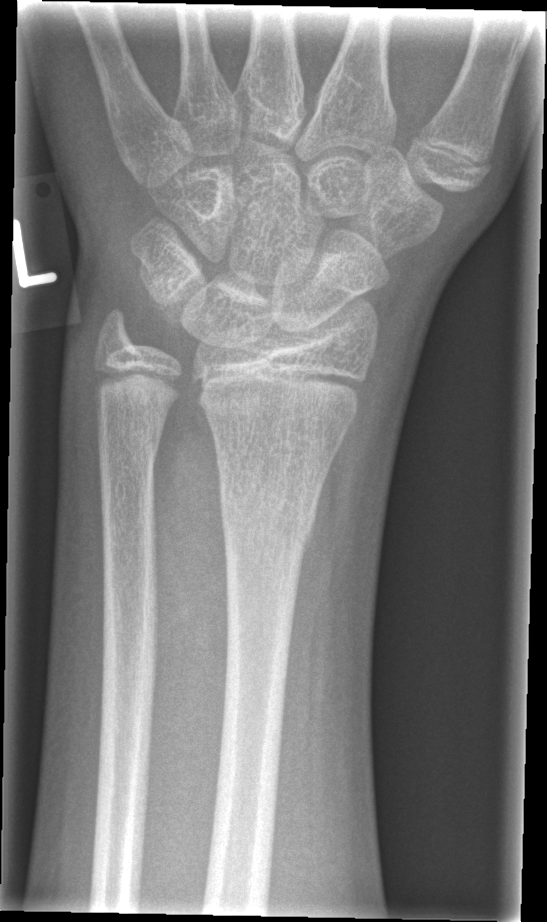

PA projection · left wrist pediatric wrist radiograph · age 11.3 y, female —
Fx = 1 @ bbox(218, 472, 321, 555)
AO classification = 23r-M/2.1